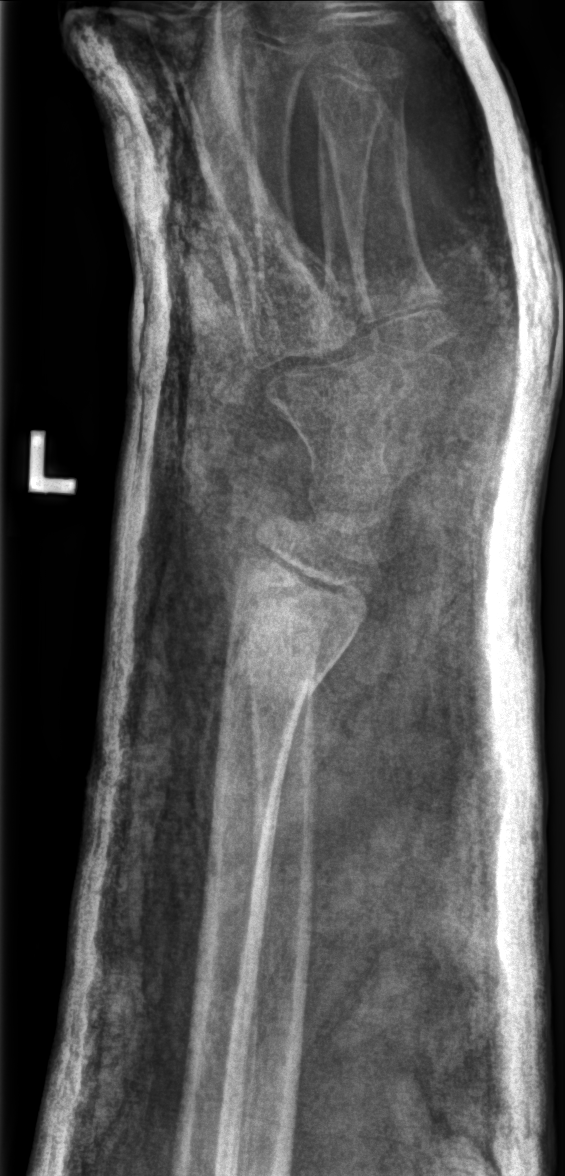
Lateral projection; Lt wrist radiograph —
{"_coords": "boxes as x1,y1,x2,y2 (top-left / bottom-right, pixel units)", "ao": "23r-M/2.1", "fracture": "221 614 348 709"}